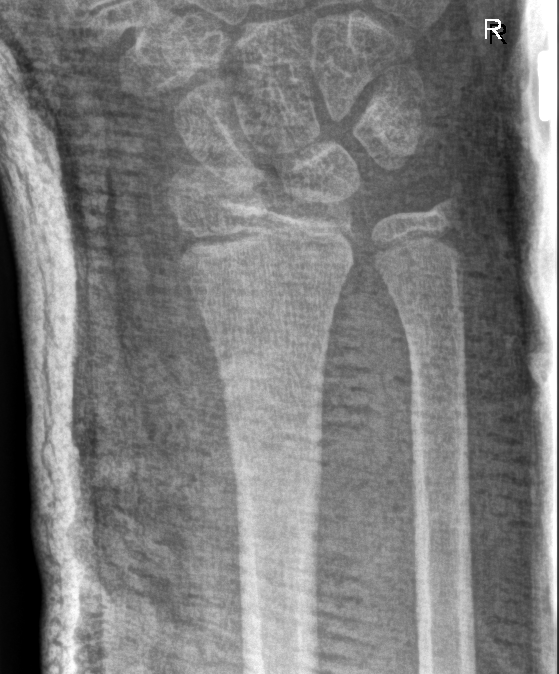

AP, right wrist radiograph, follow-up study —
• One fracture at (214, 343, 331, 439).